Left pediatric wrist radiograph · frontal view · follow-up study —

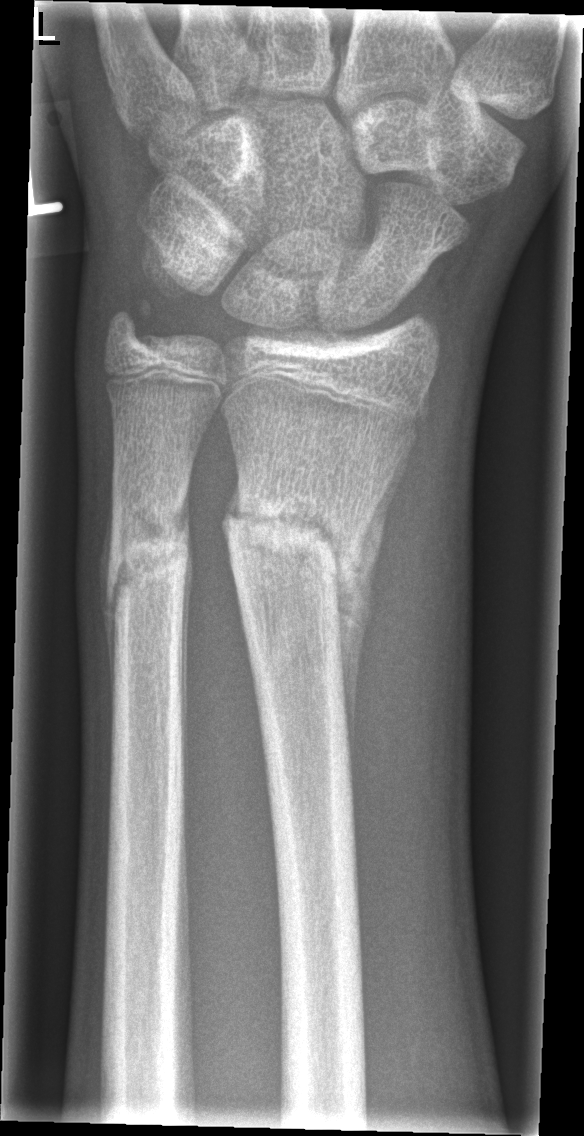 FINDINGS: (boxes as x1,y1,x2,y2 (top-left / bottom-right, pixel units)) AO code 23-M/3.1; 23u-E/7. Fx: [216, 477, 383, 750]; [100, 499, 194, 705]; [100, 291, 167, 356].